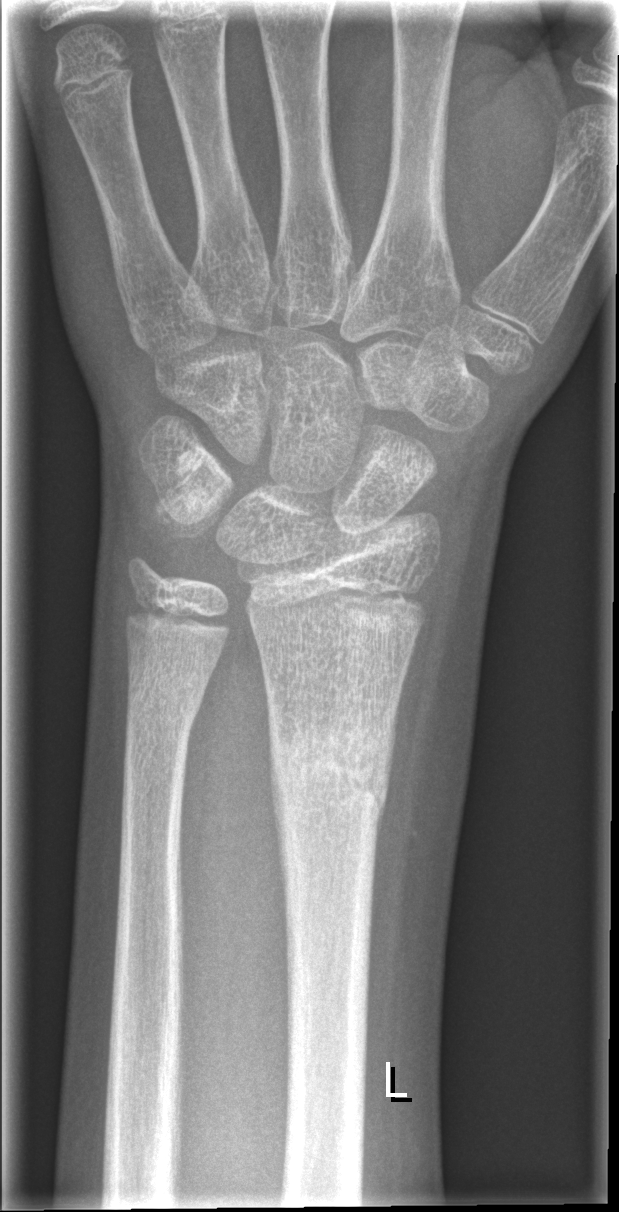

Frontal; L plain radiograph of the wrist; Siemens; image size 619x1212.
# bounding boxes in image-pixel xyxy
osteopenia: present
fracture: (267, 721, 395, 833), (120, 668, 205, 743)